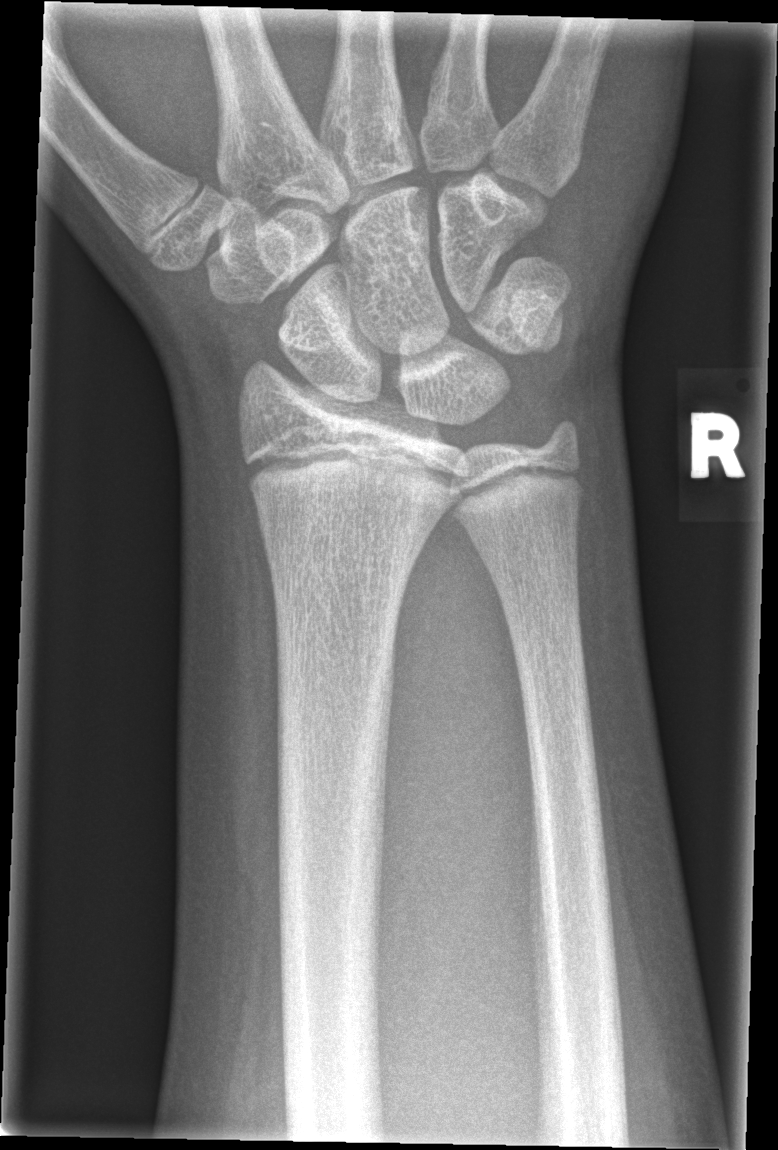 Right pediatric wrist radiograph · PA · initial study · image width 112.0 mm —
FINDINGS: No fracture labeled.